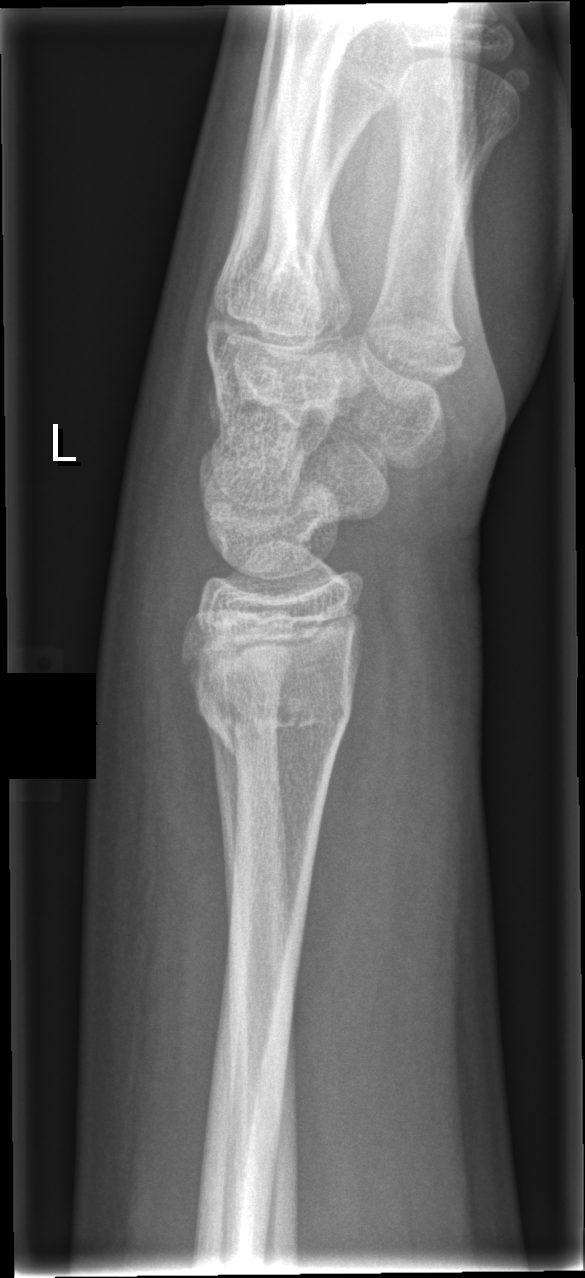 Lateral, left wrist radiograph, 585 x 1278 px —
AO/OTA classification: 23r-M/3.1; 23u-M/2.1.
One bone fracture at bbox(189, 667, 357, 759).
Soft tissue abnormality identified at bbox(91, 432, 222, 895).